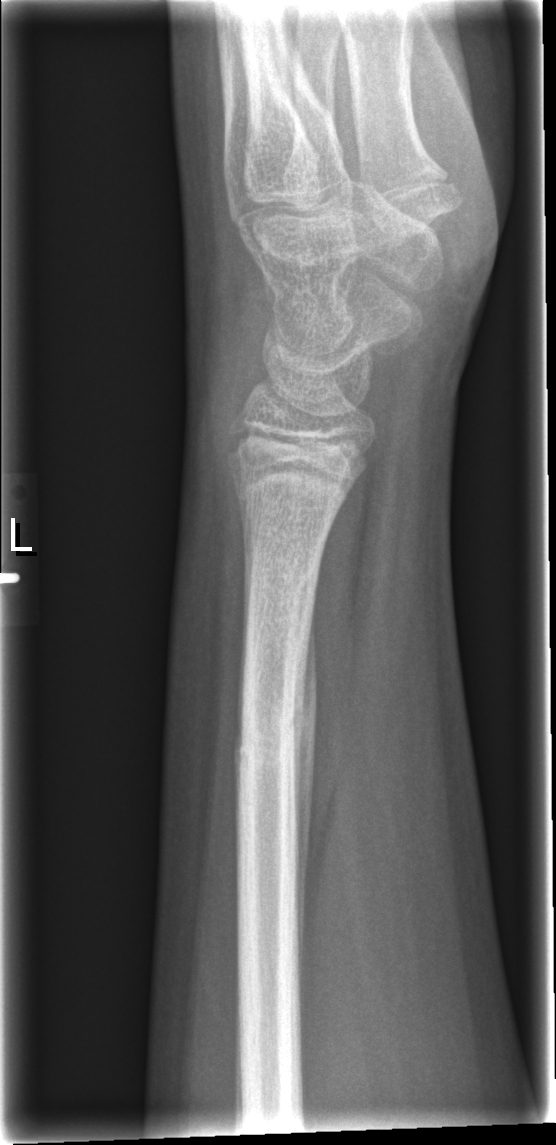 L wrist plain film | lat projection | 12.2y M | follow-up study | 556 x 1145 px.
(bounding boxes in image-pixel xyxy)
Q: Locate any fractures.
A: One fracture at 237,687,317,763
Q: Bone density?
A: Osteopenic
Q: Any periosteal thickening?
A: Periosteal new bone identified at 294,597,318,1019
Q: What is the AO/OTA classification?
A: AO/OTA classification: 22r-D/2.1; 23u-M/2.1